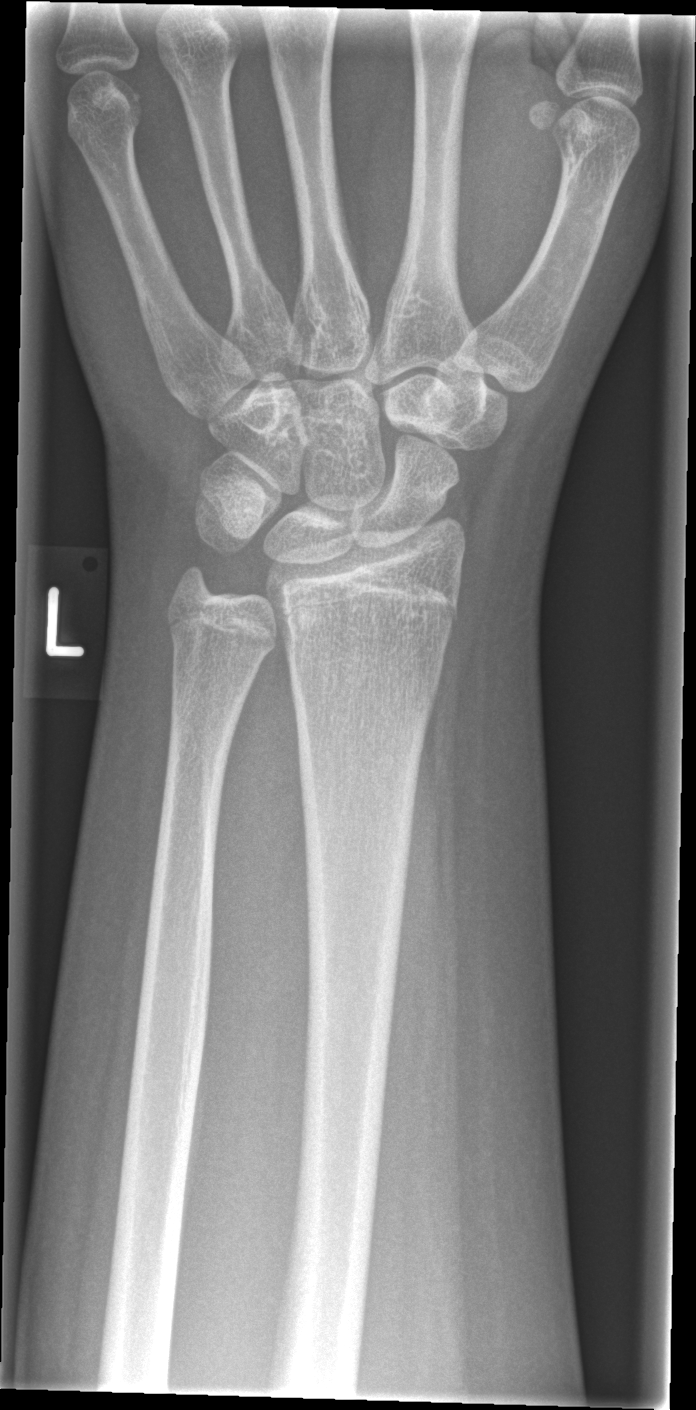 AP | left wrist plain film | 15.7-year-old girl | initial study:
Fracture = none labeled